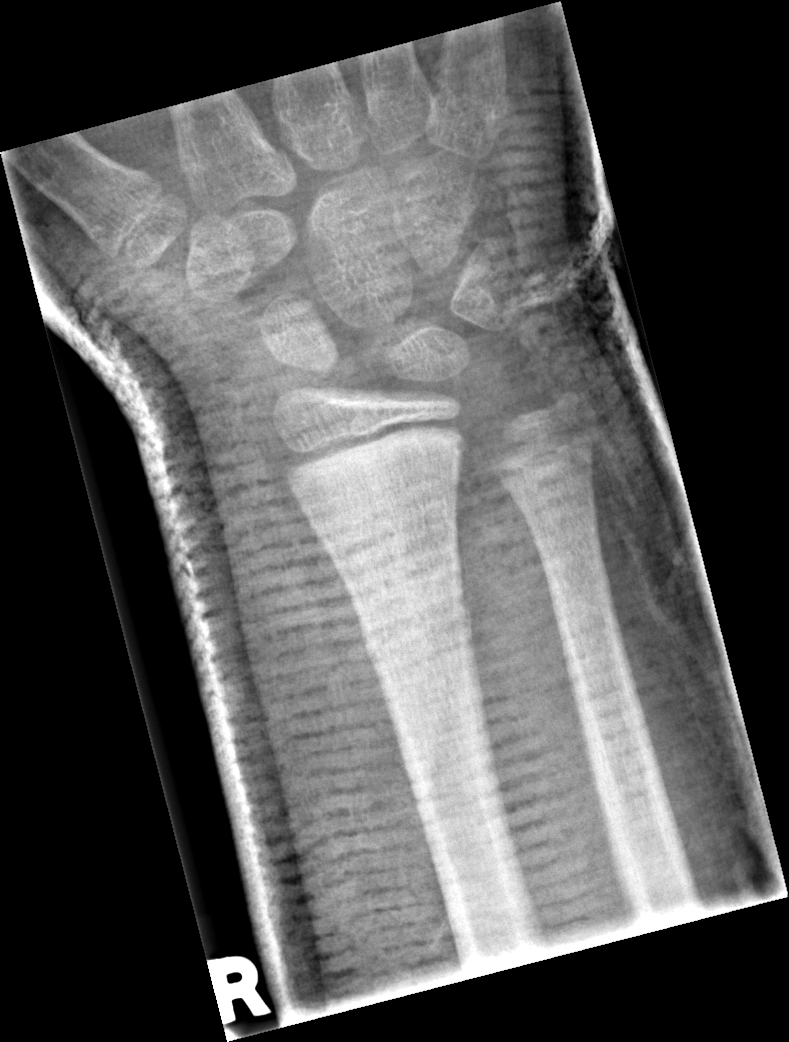

Right wrist X-ray | posteroanterior view | cast present | image width 113.6 mm
{
  "fracture": "1 @ 354 590 476 668"
}